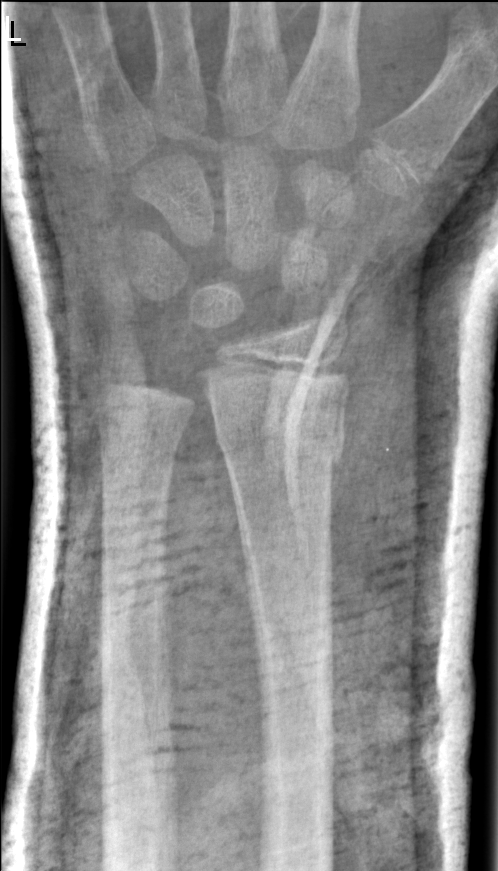

PA | Lt plain radiograph of the wrist
Bone fracture identified at 214,417,347,471.
Fracture classified AO/OTA 23r-M/3.1; 23u-M/2.1.